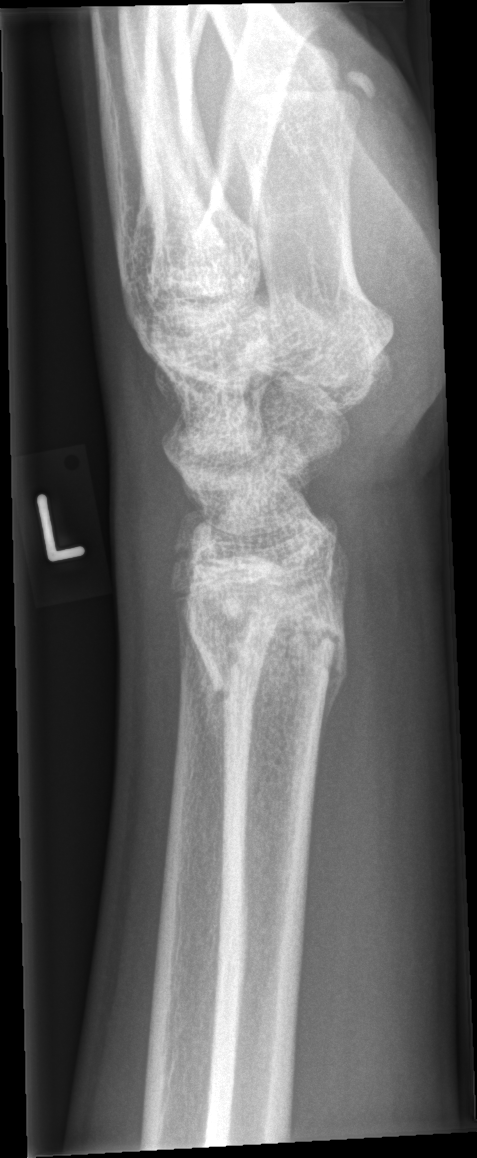
Left wrist plain film; lateral view; 15.3y M; follow-up study; acquired on Siemens:
Bone fracture: <173,564>-<354,714>. Periosteal new bone — <189,632>-<227,822>, <317,631>-<348,757>.